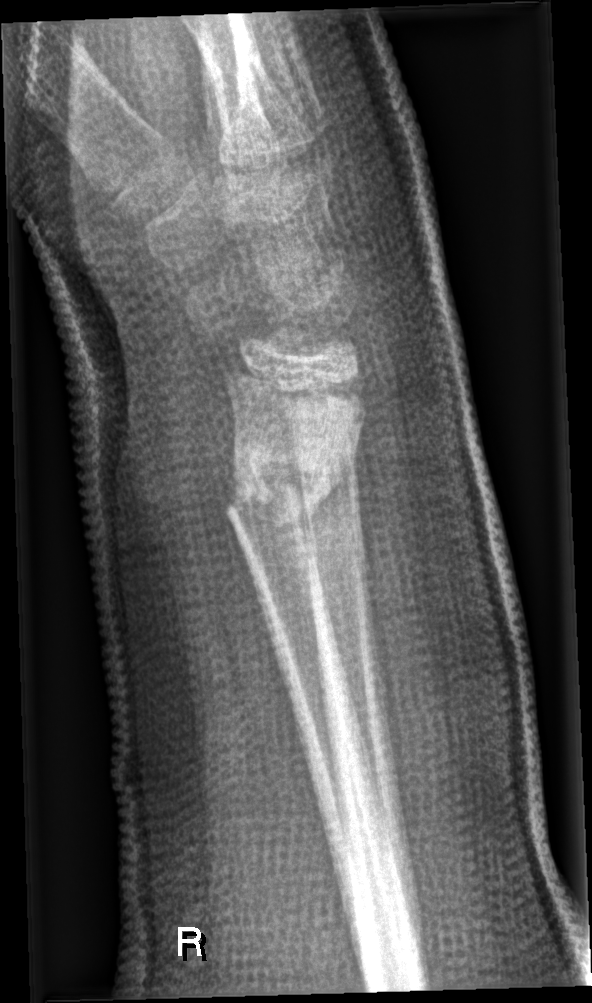 R wrist X-ray · lateral projection · girl, 9.5 yo:
Bone fracture: (219, 428, 352, 541).